Right wrist X-ray; PA/AP view; 13.7y M; subsequent exam. 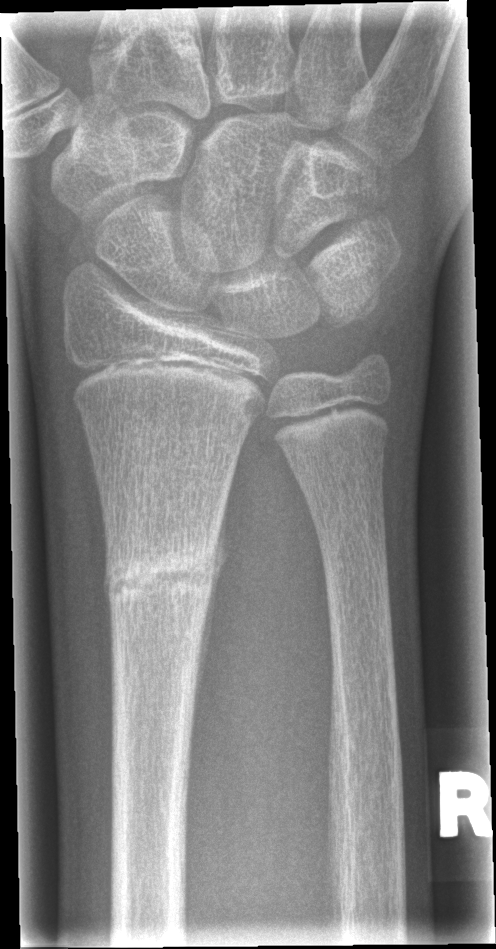 Osteopenia. Fracture — [103, 539, 219, 613]. AO code 23r-M/3.1. Periosteal new bone identified at [187, 488, 230, 757].